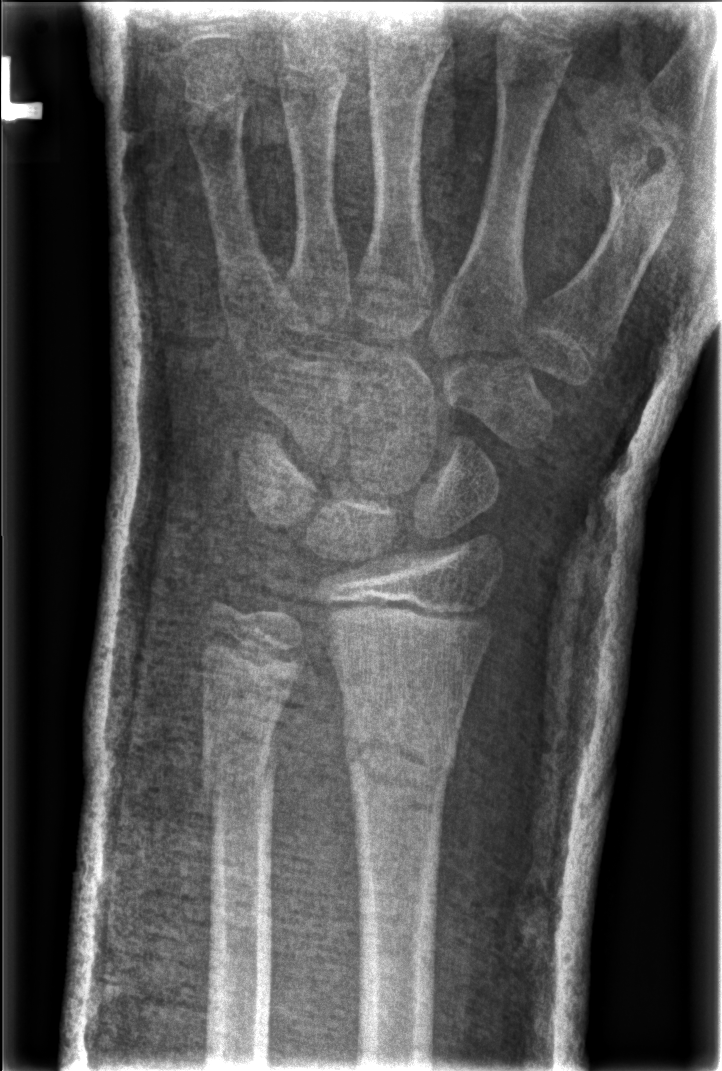

Posteroanterior projection; left wrist X-ray; age 10.2 y, boy; follow-up study; cast in situ; 722 by 1071 pixels —
bone fracture = 337 717 458 790
  197 730 281 809